AP view; Lt pediatric wrist radiograph; initial study; acquired on Siemens:

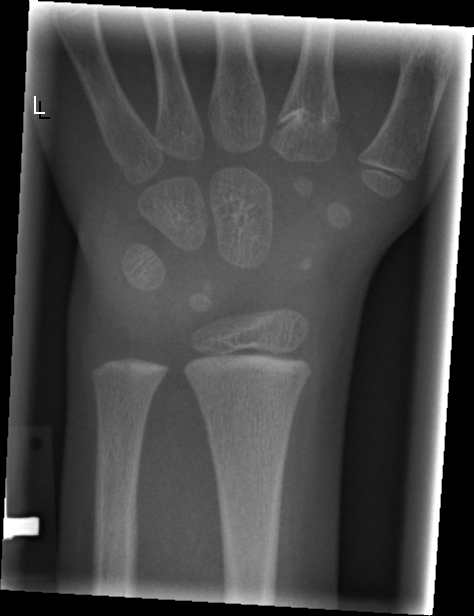

Fx = none labeled